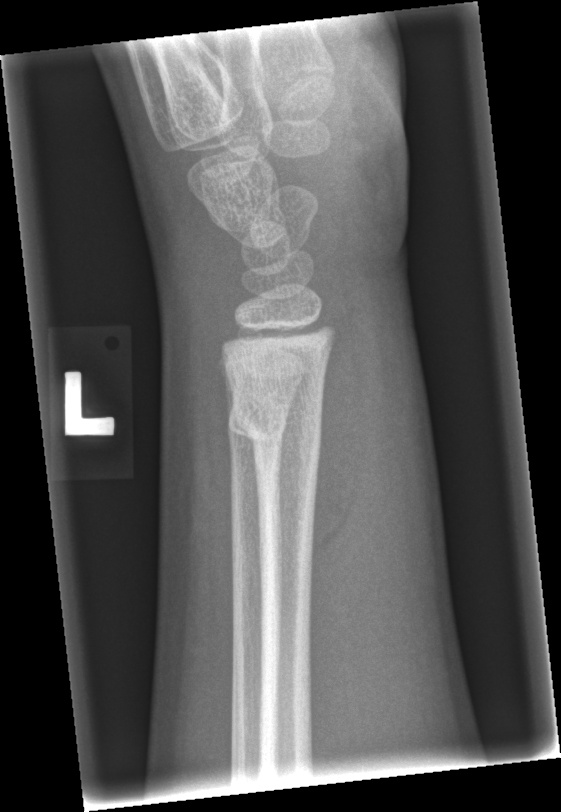
Lat projection, L plain radiograph of the wrist, 6.3-year-old female, image width 80.8 mm —
* Bounding boxes in image-pixel xyxy.
* One fracture at <225,394>-<324,457>.
* One pronator quadratus fat-pad sign at <311,300>-<371,589>.